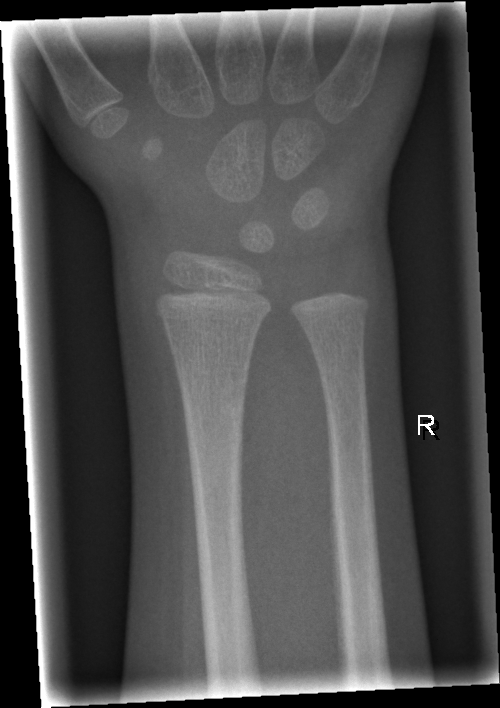

Rt wrist X-ray · AP projection —
FINDINGS — Fracture: none labeled.